Lat view; Lt wrist XR; index exam — 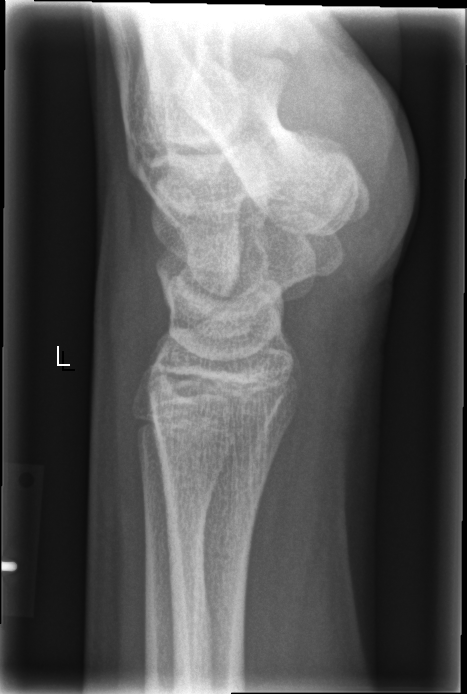
FINDINGS — No fracture labeled.